Frontal projection, L plain radiograph of the wrist, follow-up study, cast present

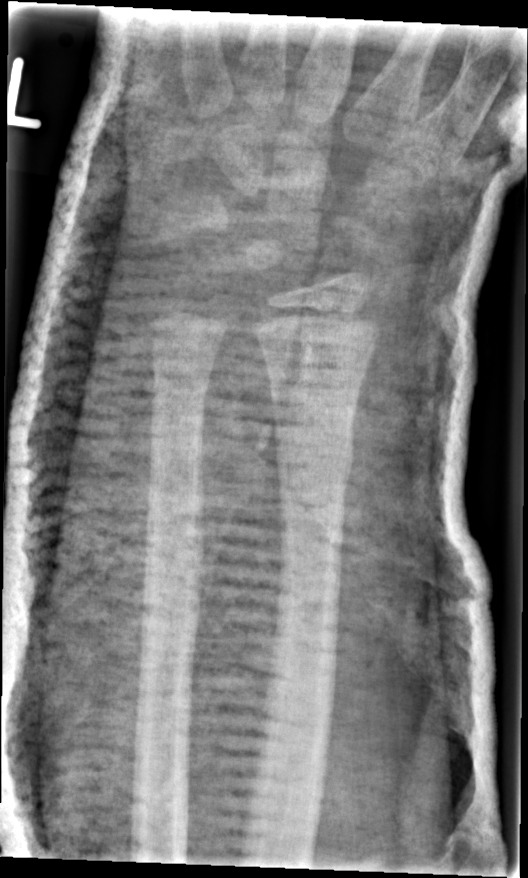
* Fx — [272, 432, 357, 485].
* AO code 23r-M/3.1.